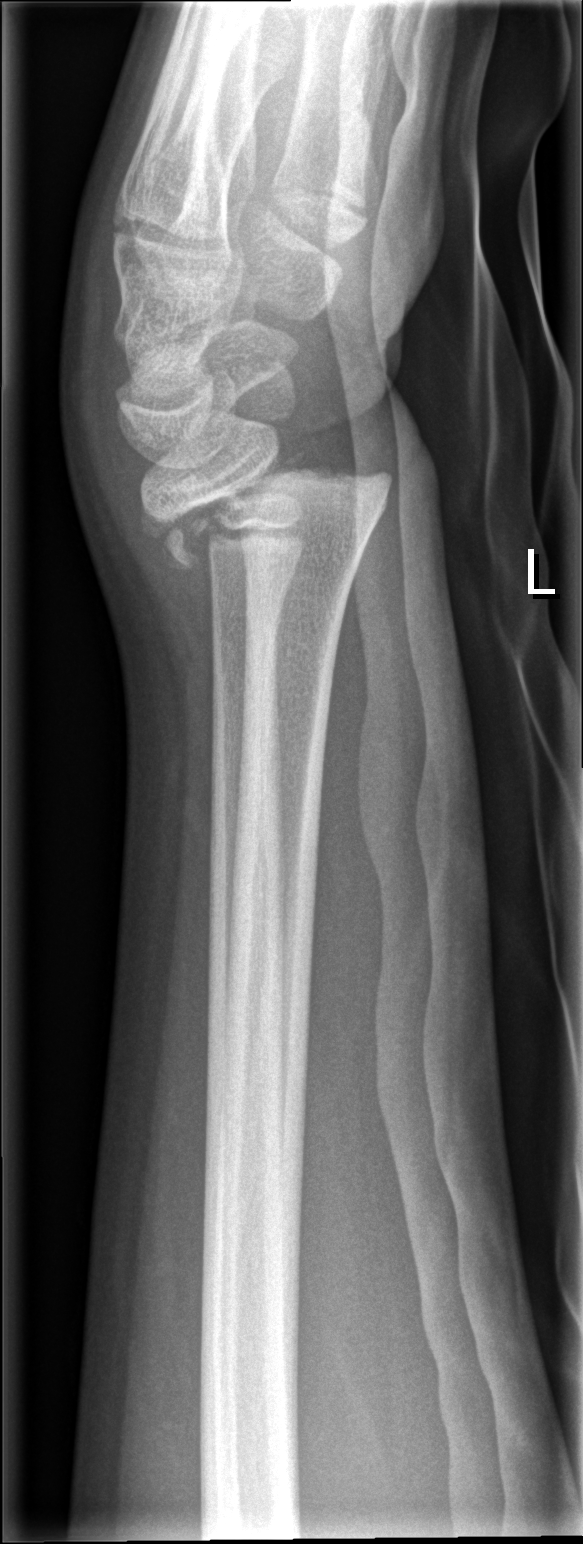 Left wrist X-ray · lateral · age 11.1 y, boy · detector: Siemens:
FINDINGS: Fx — [135, 449, 397, 582]. Fracture classified AO/OTA 23r-E/2.1; 23u-E/7.